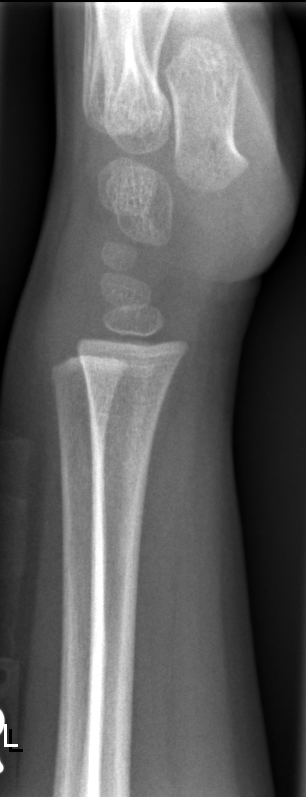 Left wrist radiograph | lateral projection
No fracture annotation.